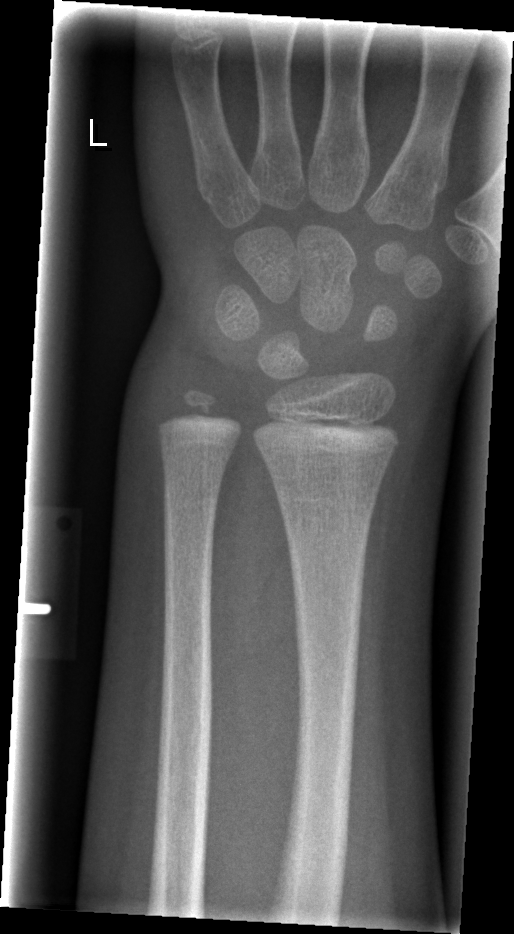
AP; L wrist plain film; initial study.
Findings: No fracture annotation.